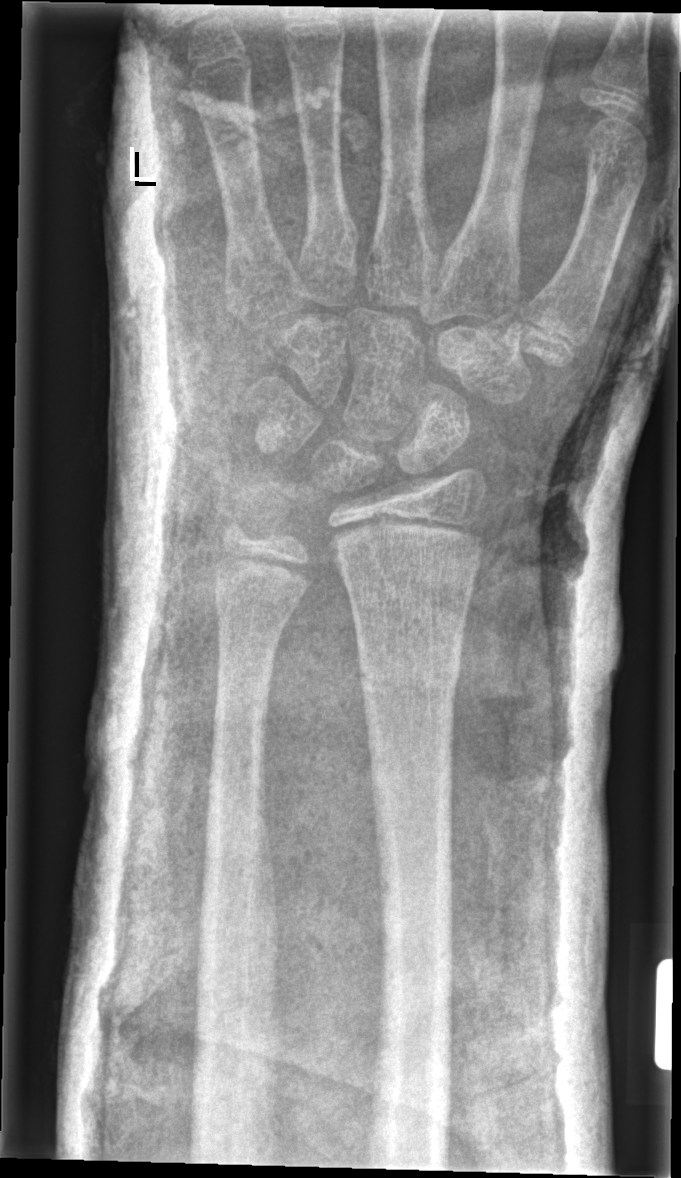

L wrist X-ray | PA/AP view | 11.4-year-old female | follow-up | in cast.
* Bone fracture — [x1=356, y1=642, x2=463, y2=705].
* Fracture classified AO/OTA 23r-M/3.1; 23u-M/2.1.